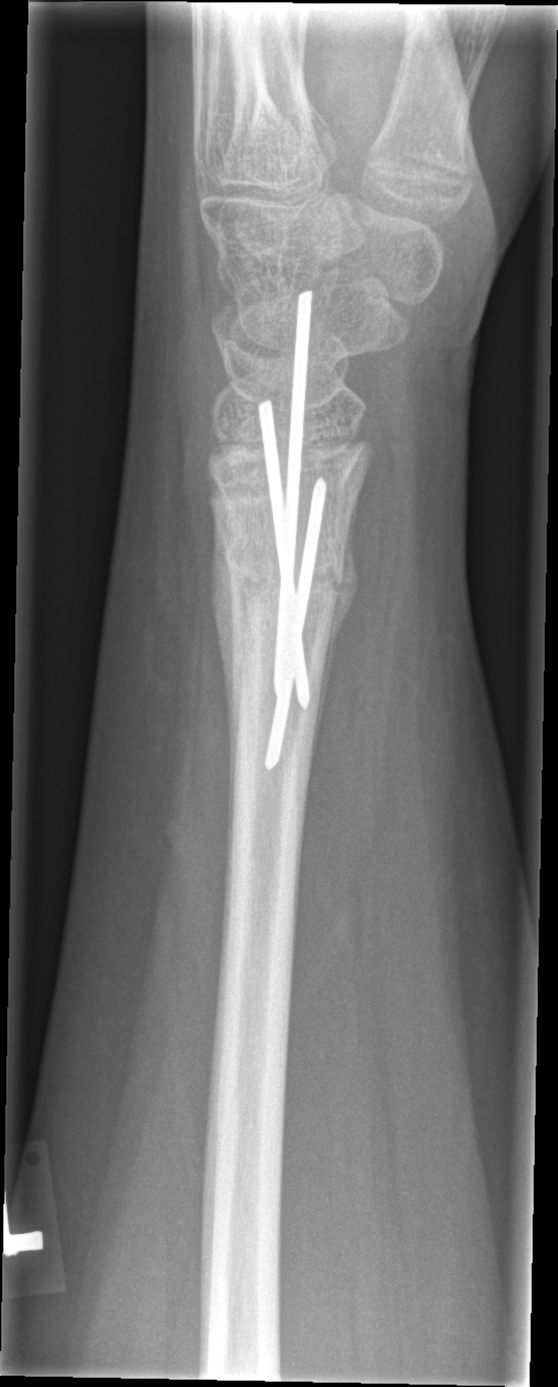 Lateral projection · Lt pediatric wrist radiograph · age 13.6 y, male · subsequent exam.
- Boxes as x1,y1,x2,y2 (top-left / bottom-right, pixel units).
- AO code 23r-M/3.1; 23u-E/7.
- Metallic implant: 255,289,329,775.
- Fx identified at 216,528,352,622.
- Decreased bone density (osteopenia).